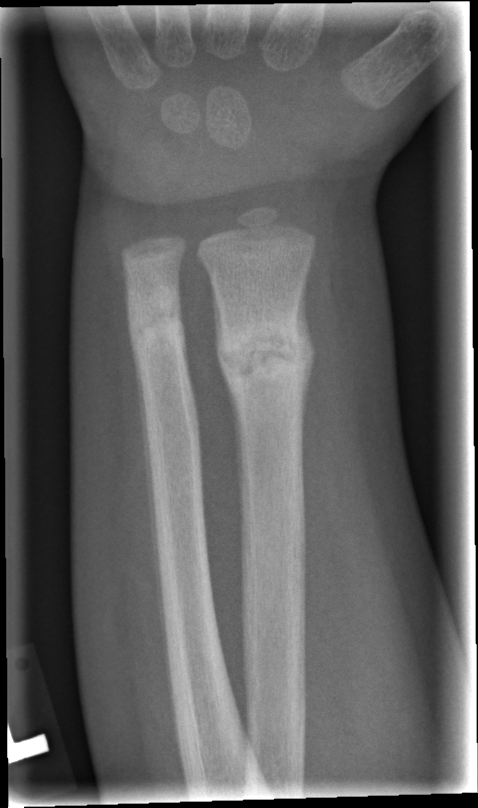
AP projection, L wrist XR:
Periosteal new bone identified at [x1=293, y1=268, x2=319, y2=439]; [x1=209, y1=277, x2=224, y2=367]. AO code 23-M/3.1. Two fractures at [x1=214, y1=326, x2=319, y2=388]; [x1=125, y1=313, x2=192, y2=346].